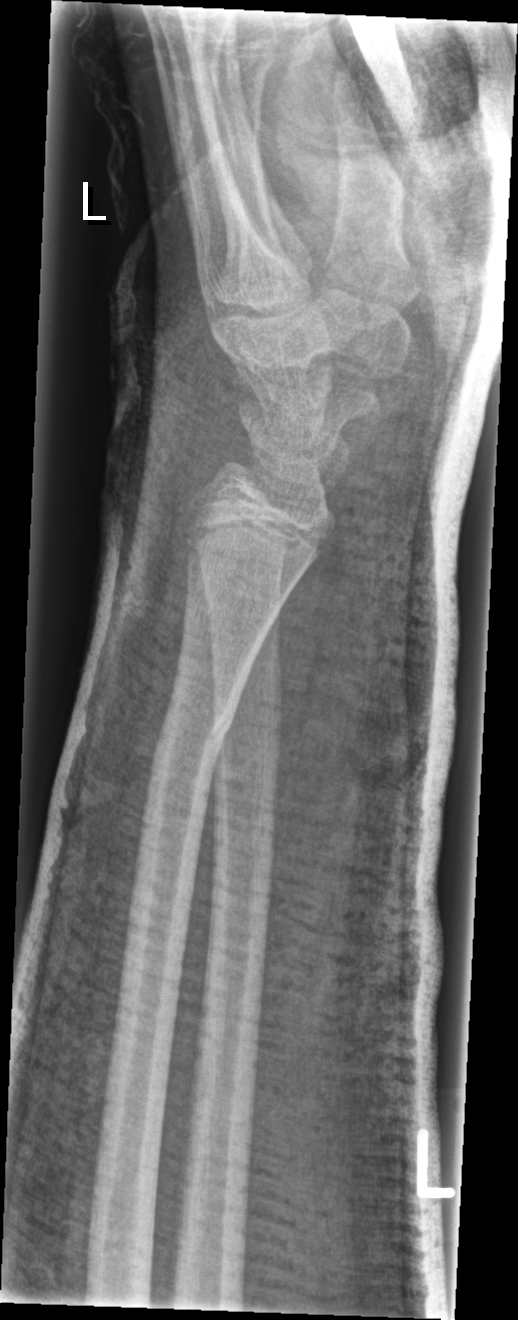
Lt pediatric wrist radiograph, lateral, image size 518x1320.
(boxes as x1,y1,x2,y2 (top-left / bottom-right, pixel units))
Q: What is the AO/OTA classification?
A: AO code 22r-D/2.1
Q: Is there a fracture?
A: Fx: bbox(149, 688, 243, 779)